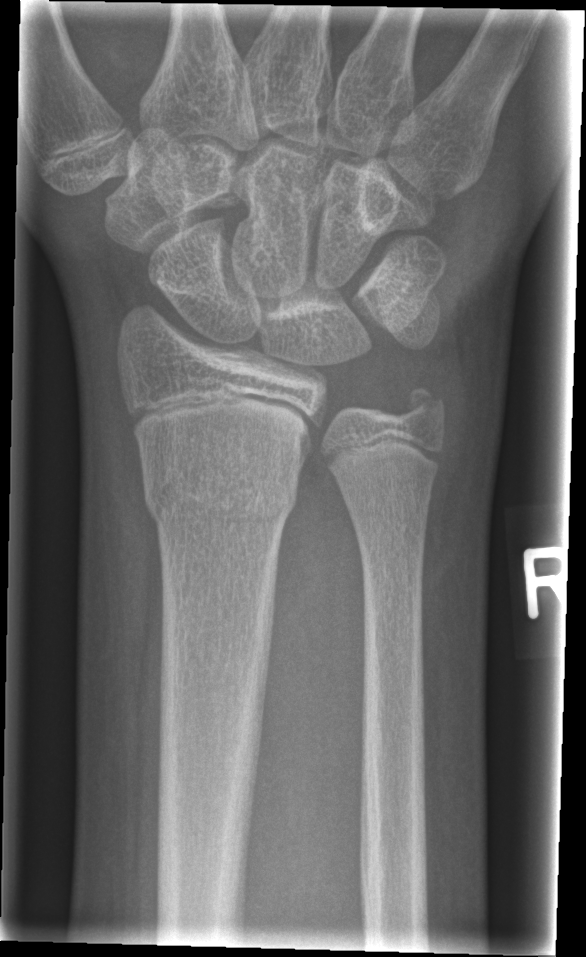 AP projection | Rt wrist XR | 14.2y M:
{
  "_coords": "coordinates are [x1, y1, x2, y2] in image pixels",
  "fracture": "2 @ (139, 465, 300, 533), (381, 371, 457, 446)",
  "ao": "23r-M/3.1; 23u-E/7"
}